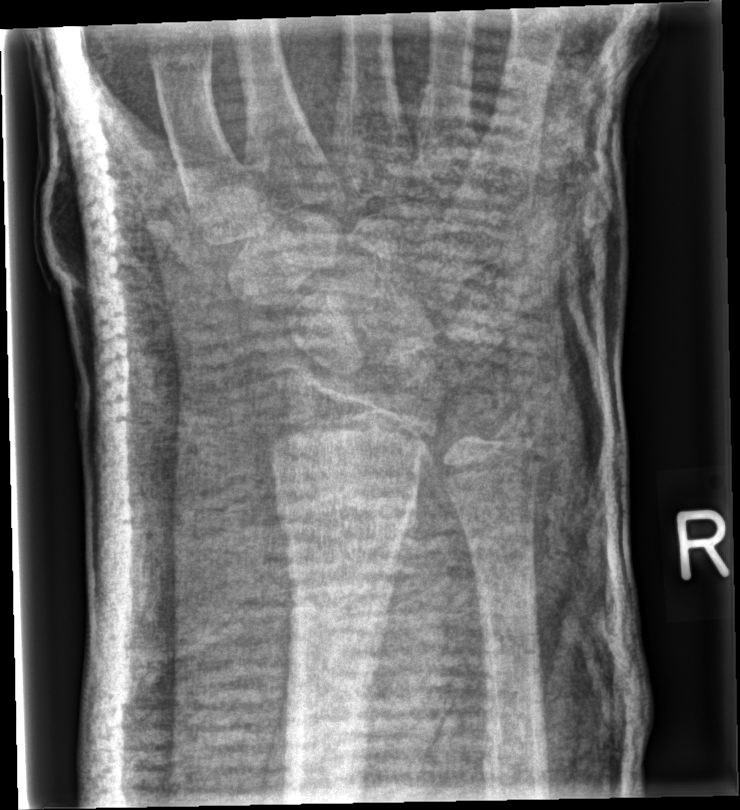

Right wrist XR | PA projection | 9.8-year-old girl | cast in situ | detector: Siemens.
• Fracture identified at (271, 472, 421, 554); (488, 405, 543, 456).